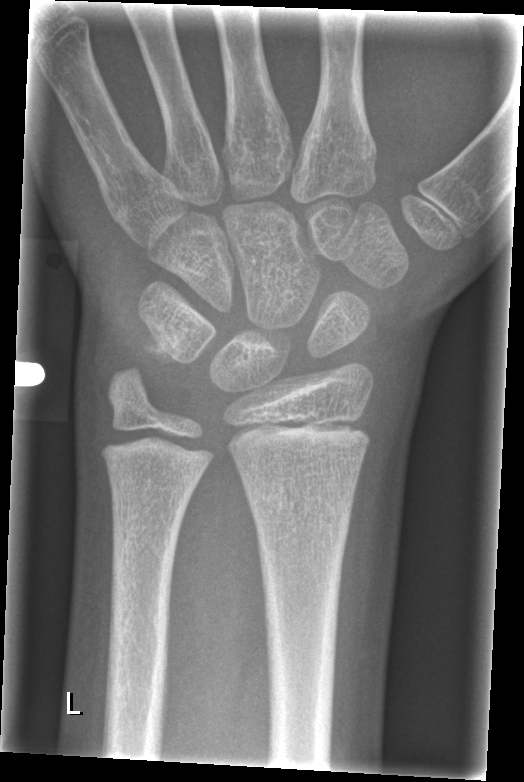

Frontal view · L wrist XR · image width 75.5 mm:
• Fracture classified AO/OTA 23r-M/2.1.
• One Fx at [241, 476, 354, 538].